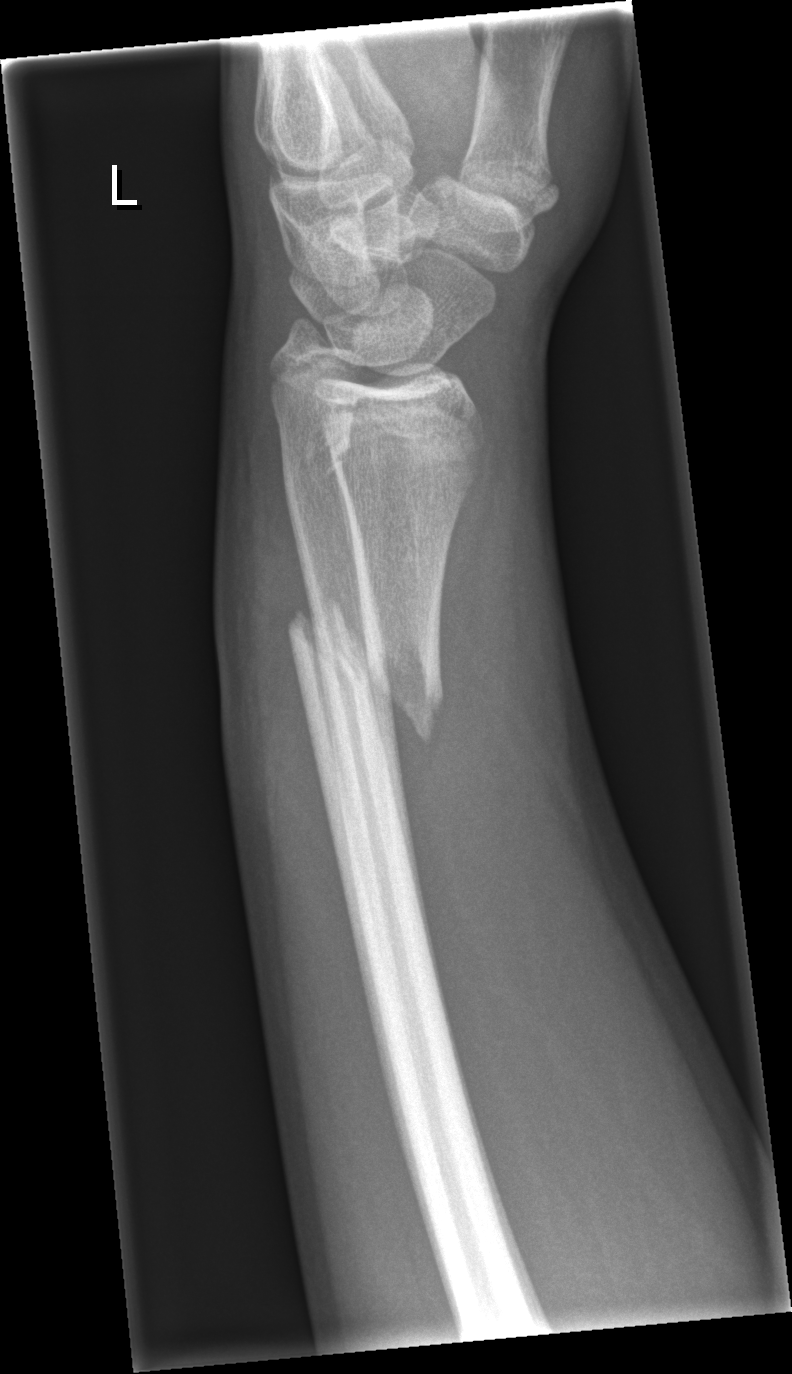
Lat projection, left wrist radiograph, girl, 11.9 yo —
AO/OTA classification: 22r-D/5.1; 23u-M/2.1.
Two bone fractures at [281, 597, 449, 744], [279, 424, 355, 506].
One soft-tissue finding at [206, 361, 322, 852].